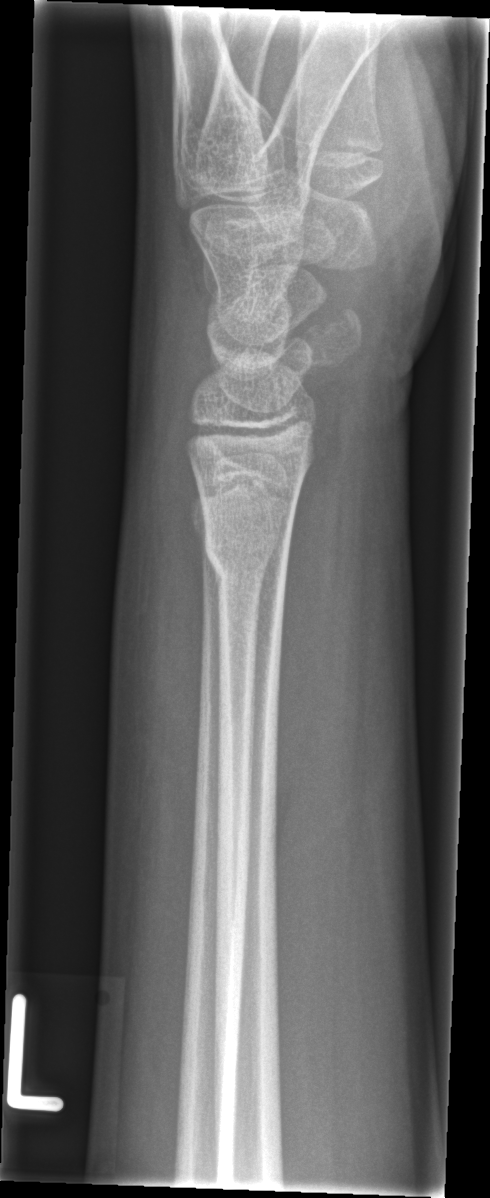

Lat · left wrist radiograph:
{
  "_coords": "boxes as x1,y1,x2,y2 (top-left / bottom-right, pixel units)",
  "ao": "23-M/2.1",
  "fracture": "1 @ bbox(188, 492, 295, 581)"
}